Left wrist plain film; 10.9-year-old male; follow-up study. 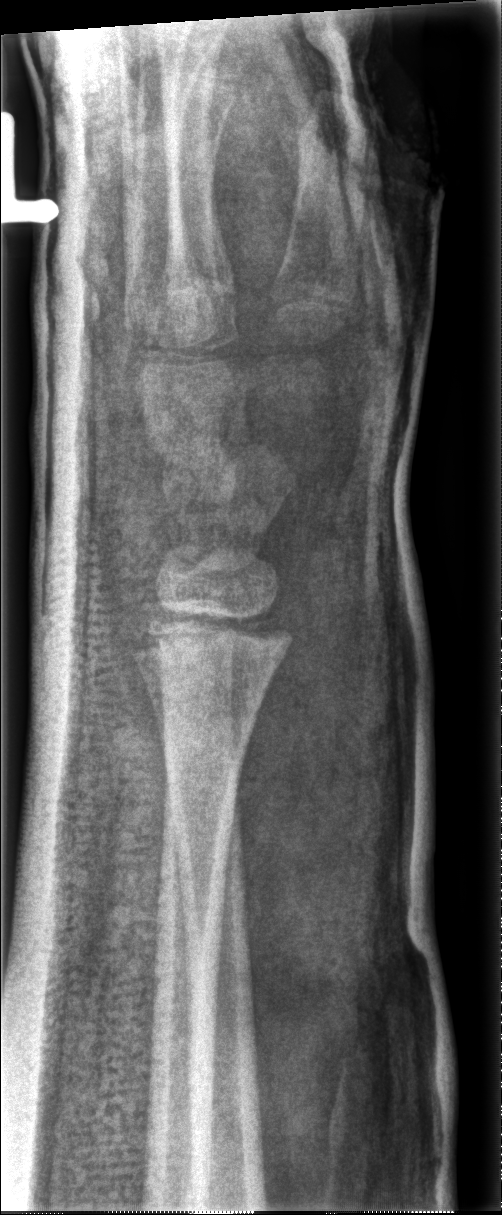

(coordinates are [x1, y1, x2, y2] in image pixels)
Fracture: <134,602>-<299,672>
AO classification: 23r-E/2.1; 23u-E/7